PA/AP projection, R plain radiograph of the wrist, 653 x 1144 px —
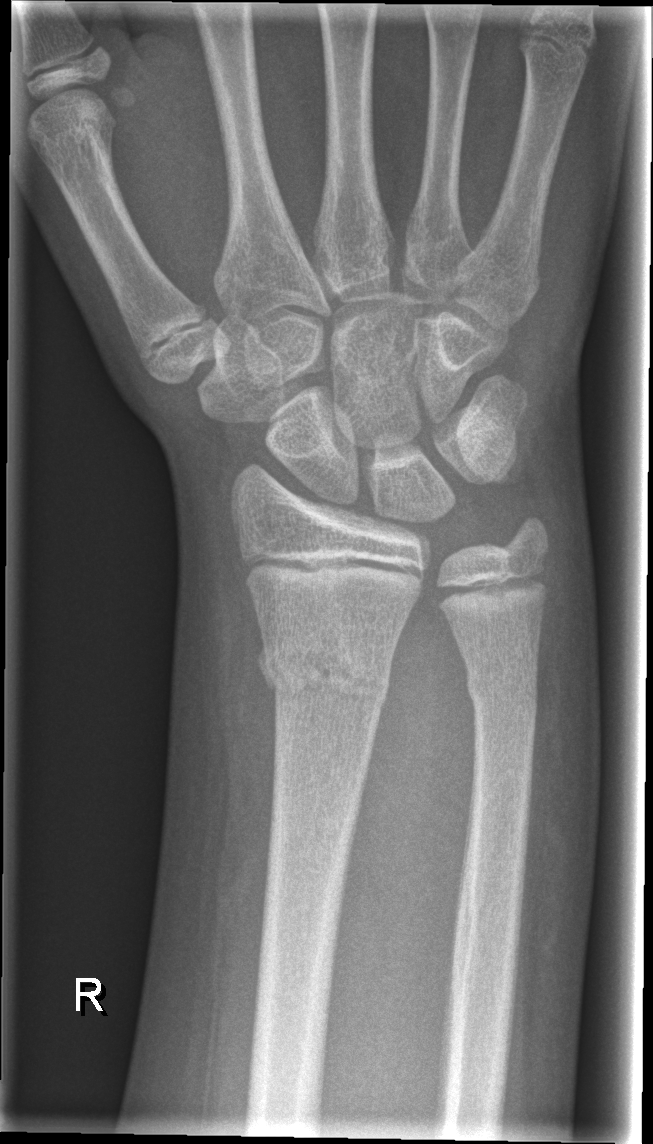   fracture: 2 @ <252,630>-<393,723>, <463,662>-<543,723>
  ao: 23r-M/3.1; 23u-M/2.1